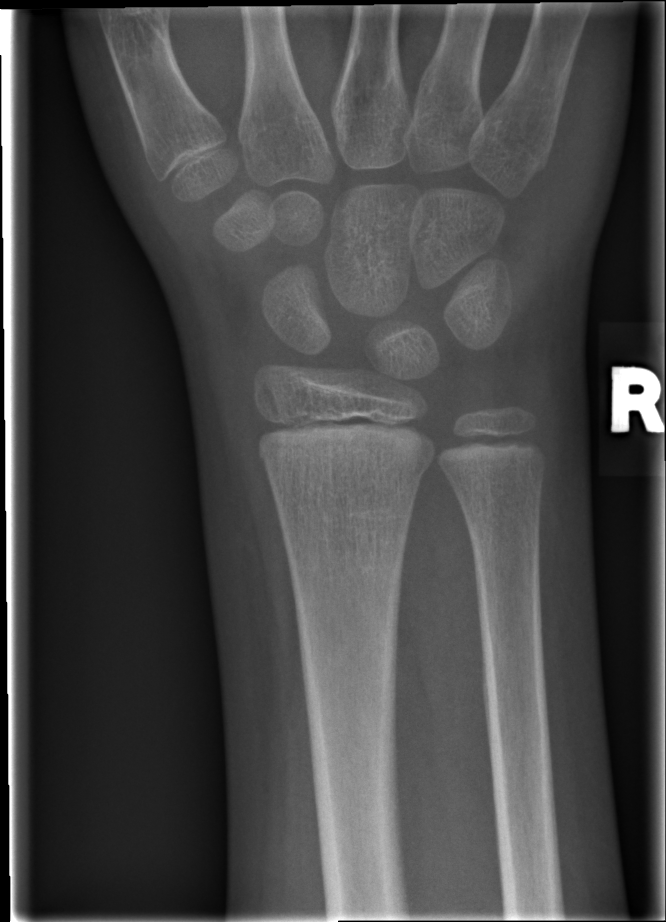 Posteroanterior; Rt wrist XR; 666x922 —
Q: AO code?
A: AO/OTA classification: 23r-M/2.1
Q: Fracture present?
A: Fracture present, but no bounding box because it is not clearly seen in this view